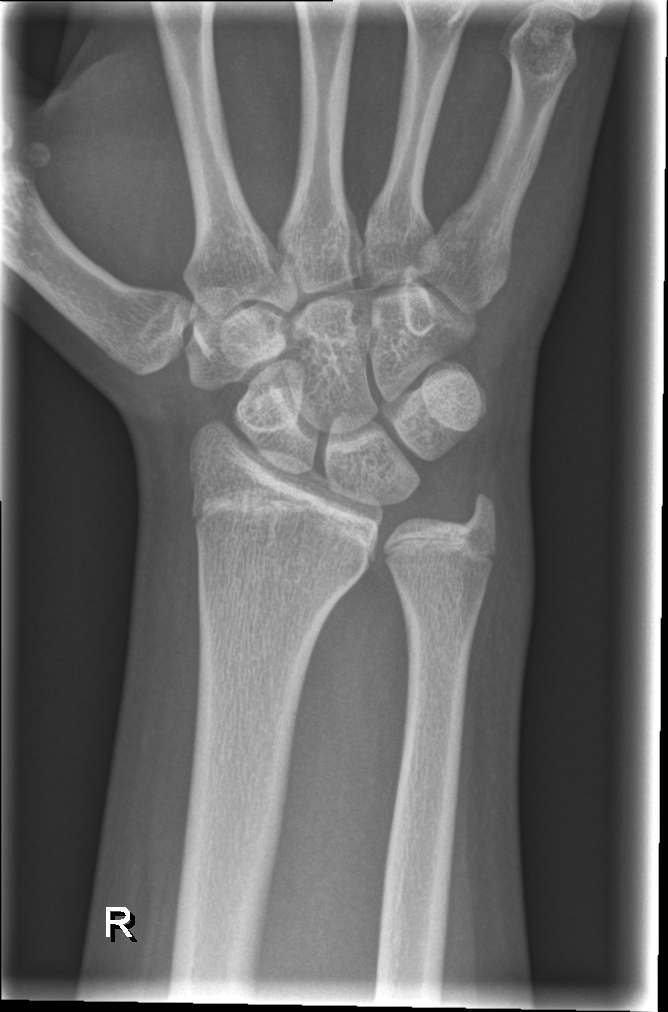 Posteroanterior projection; Rt wrist X-ray:
Fracture: none labeled.